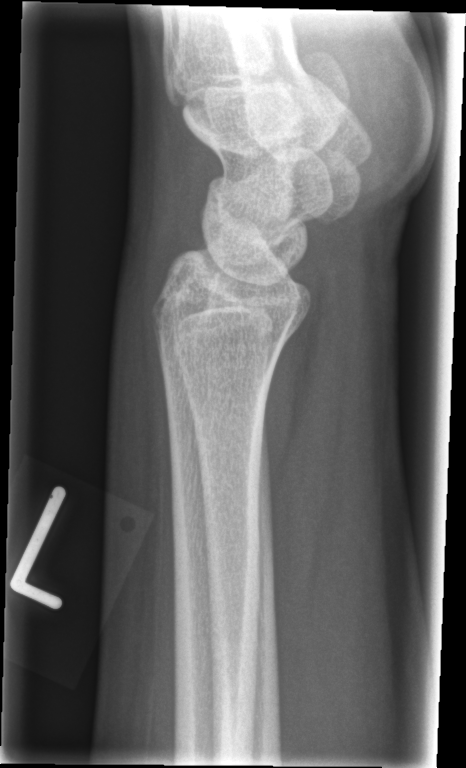 Left wrist XR · lat view · 16.5y F · initial study —
FINDINGS — No Fx annotated.